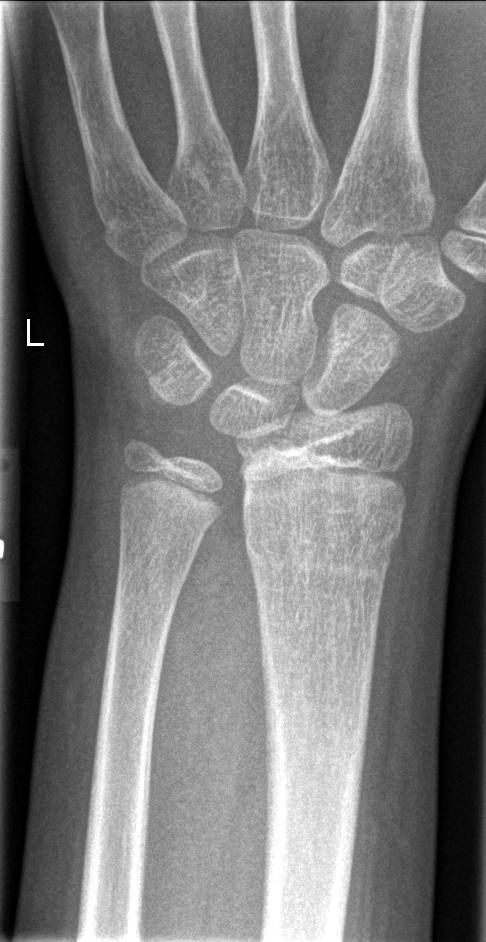

AP view · left wrist XR · index exam
* Bone fracture — [242, 516, 404, 588].
* AO code 23r-M/2.1.